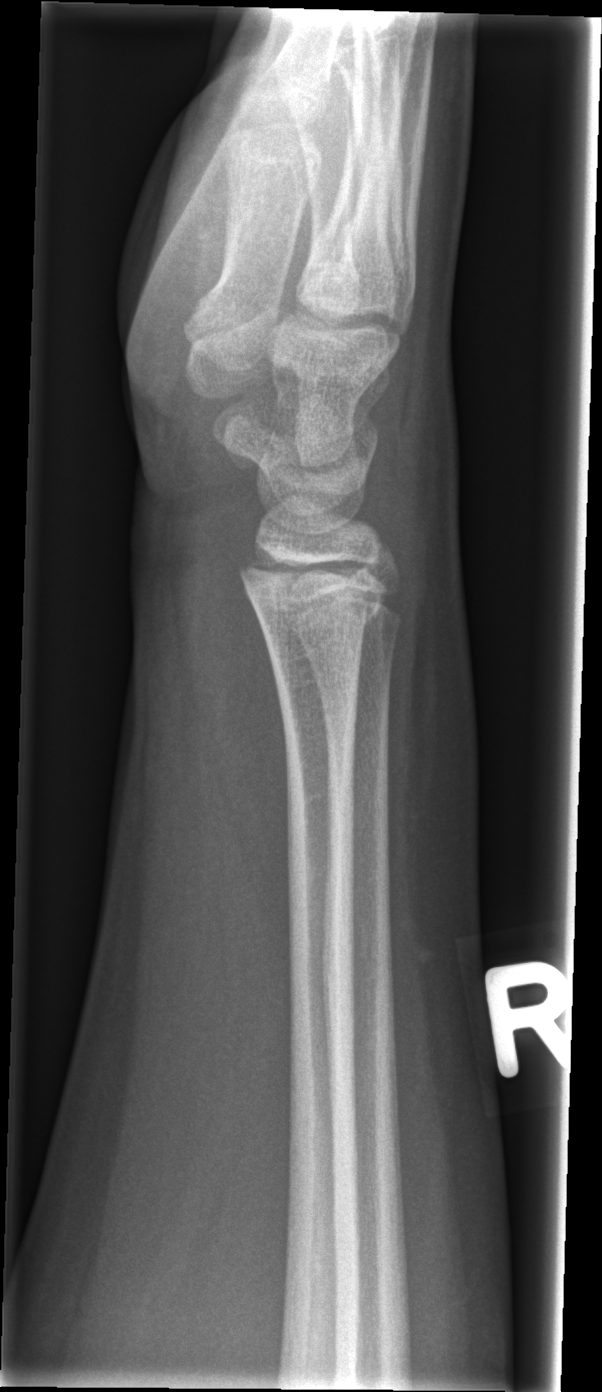 Right wrist XR | lat projection | 12.7y M | presentation radiograph | 602 x 1392 px
AO/OTA = 23r-E/2.1
Pronator sign = 1 @ 206,581,299,948
Fracture = 237,549,393,632